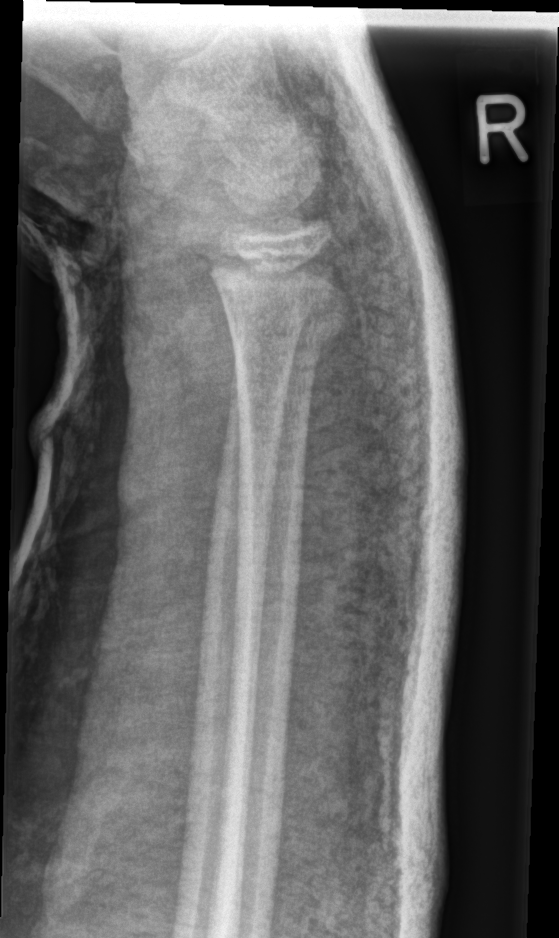

Rt wrist X-ray; lat view; cast present
• Fracture: (217, 295, 355, 372).